Left pediatric wrist radiograph | lat | 434x1116 — 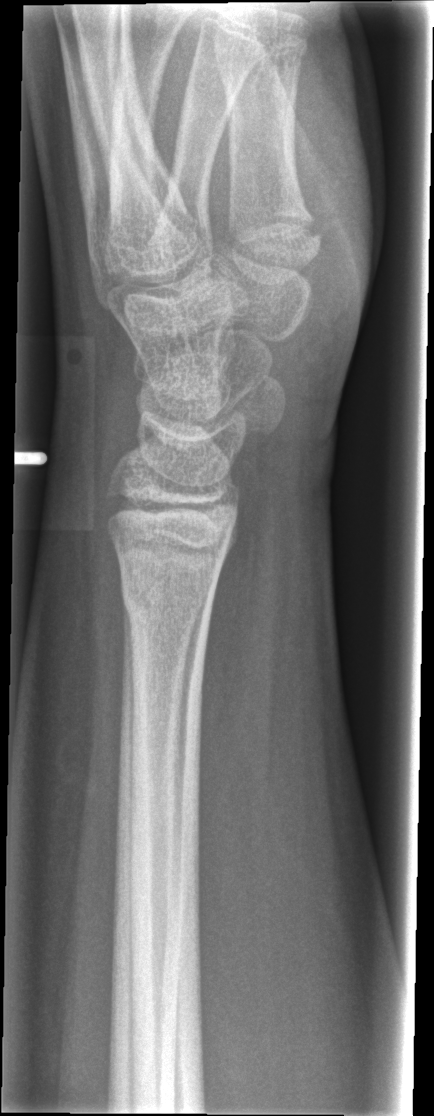
FINDINGS — (bounding boxes in image-pixel xyxy) AO/OTA classification: 23r-M/2.1. One Fx at (left=117, top=564, right=216, bottom=635).